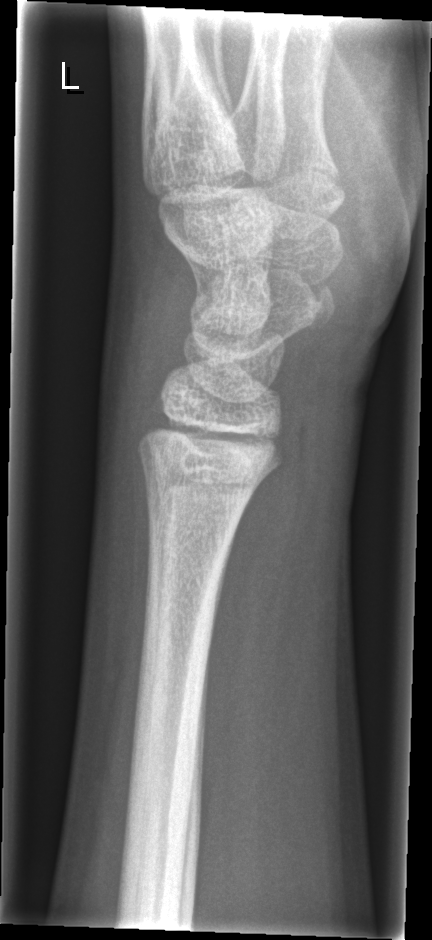

Lateral | left wrist radiograph | presentation radiograph | acquired on Siemens:
  fracture: none labeled